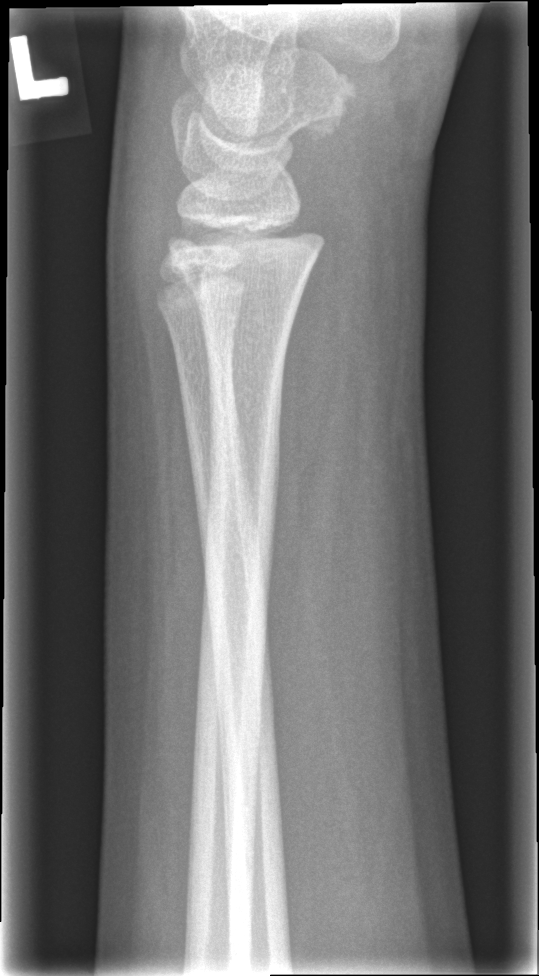
Lat, Lt wrist radiograph, 11.5y M:
- Fracture identified at [x1=162, y1=212, x2=329, y2=297].
- AO/OTA classification: 23r-E/2.1.